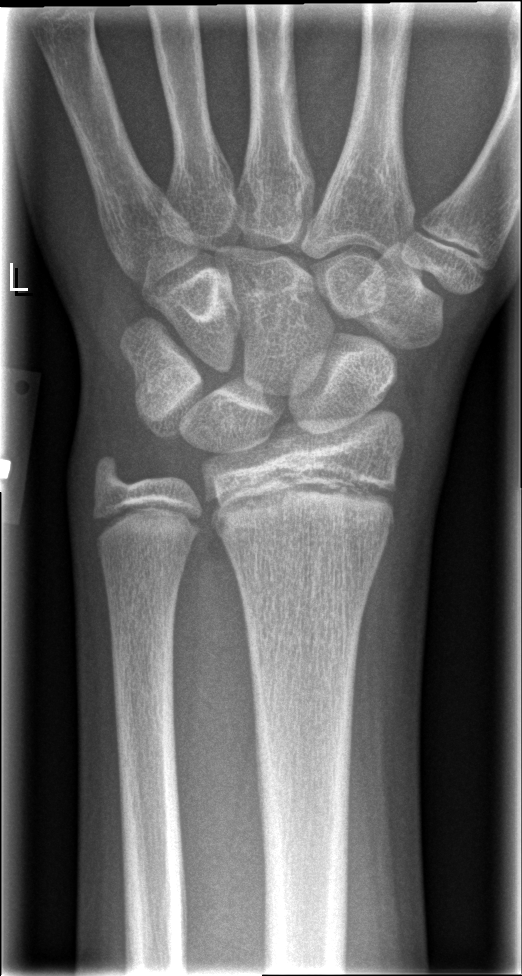
PA/AP projection, left wrist plain film, 11.4y F
• No fracture annotation.